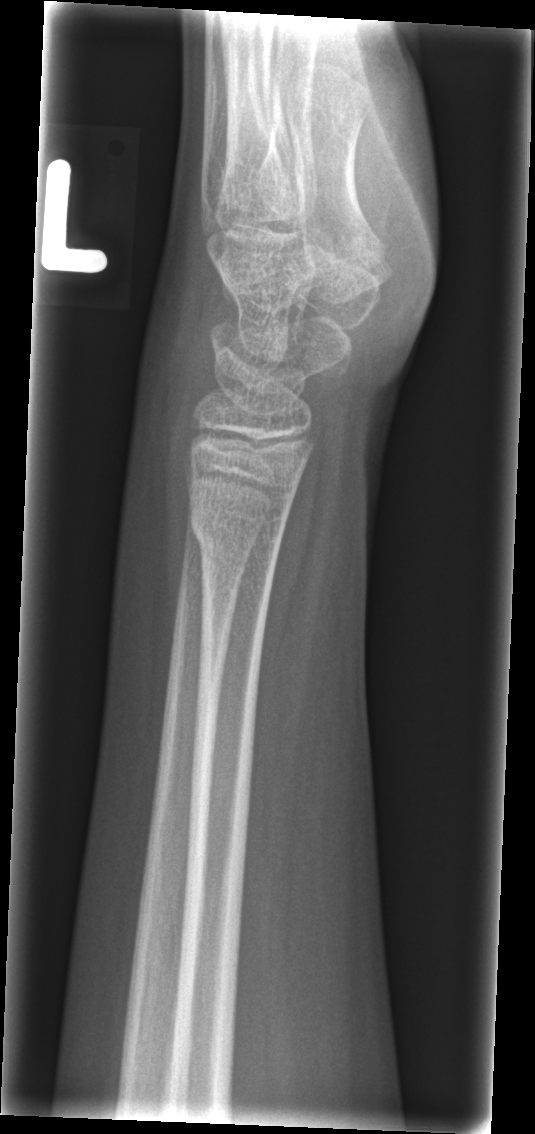
Lat projection | L pediatric wrist radiograph | pediatric patient (female, age 12.4) | index exam | acquired on Siemens | 535 by 1134 pixels:
Q: What is the AO/OTA classification?
A: AO/OTA classification: 23r-M/2.1
Q: Fracture present?
A: Bone fracture — 187 495 288 563